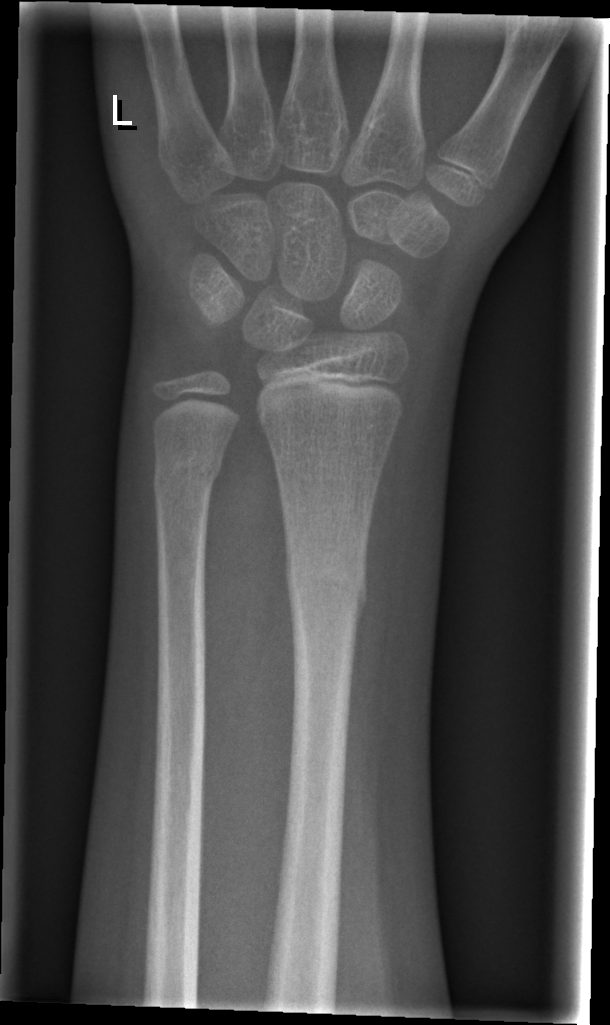

PA/AP view; L wrist radiograph; 8.9-year-old girl:
Findings: (coordinates are [x1, y1, x2, y2] in image pixels) AO code 23-M/2.1. Bone fractures — [x1=285, y1=540, x2=373, y2=634], [x1=151, y1=447, x2=227, y2=505].